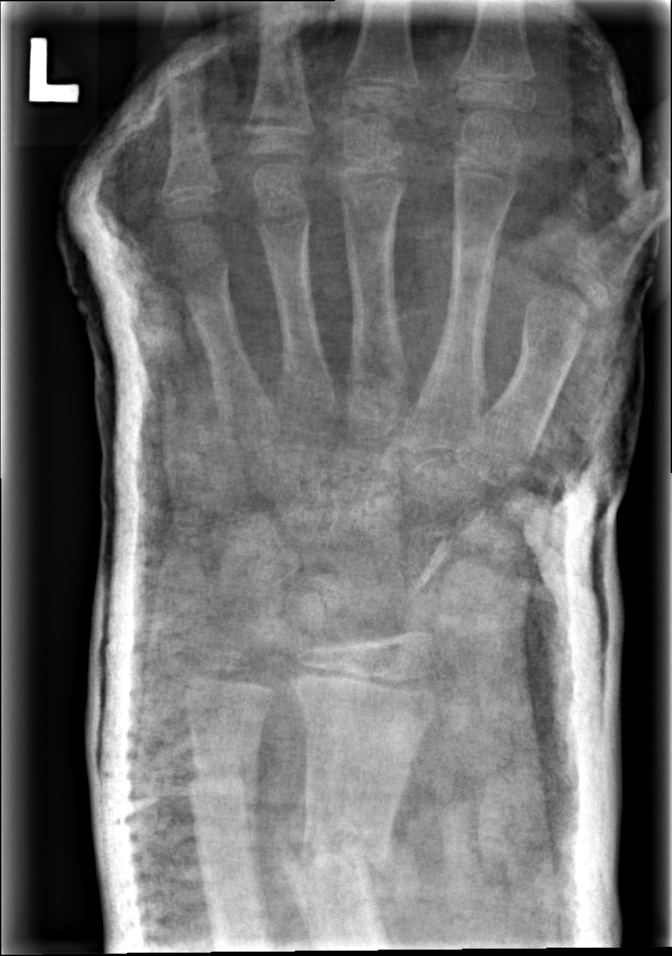 PA · L wrist radiograph · girl, 5.5 yo —
  # bounding boxes in image-pixel xyxy
  fracture: (left=275, top=814, right=399, bottom=896) (left=184, top=749, right=263, bottom=804)